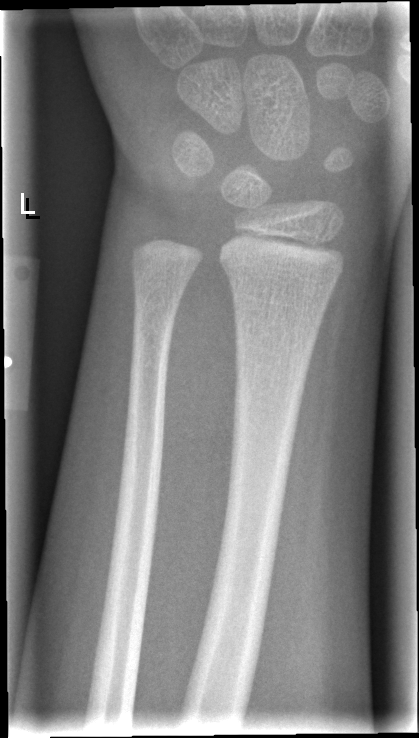

Left wrist plain radiograph of the wrist · PA/AP view · index exam —
Fx: none labeled